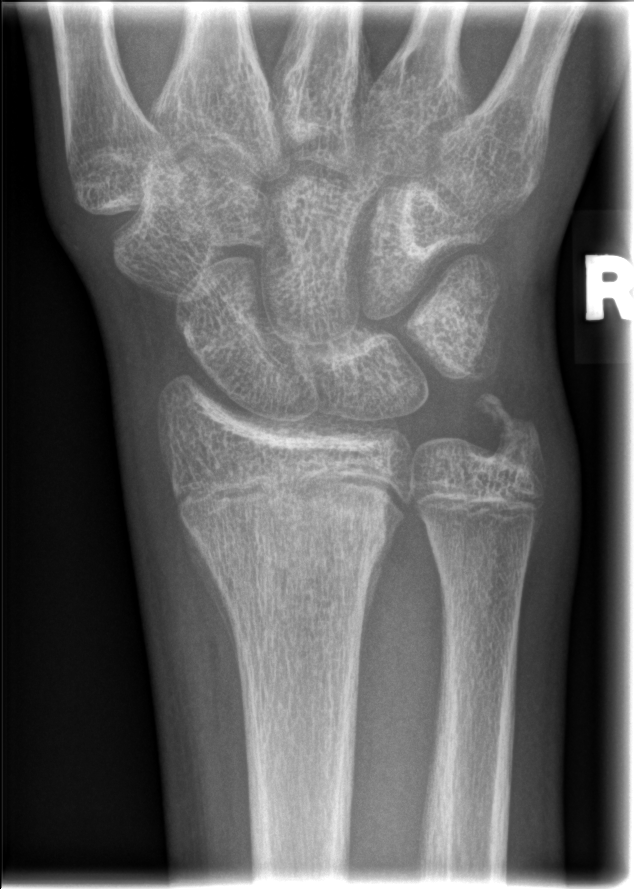 Posteroanterior view; right wrist XR; pediatric patient (boy, age 16.2)
Q: Locate any periosteal reaction.
A: Periosteal thickening identified at 177 511 240 663
  358 517 401 664
Q: Is there a fracture?
A: Bone fracture identified at 166 454 409 603; 471 390 545 471
Q: AO code?
A: Fracture classified AO/OTA 23r-E/2.1; 23u-E/7
Q: Bone density?
A: Reduced bone mineral density